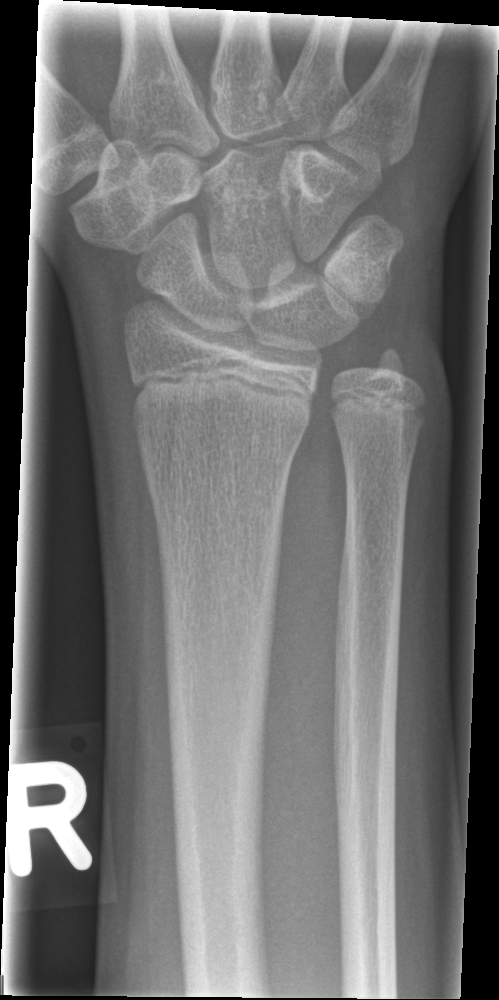
Right wrist X-ray | AP projection | pediatric patient (girl, age 14.2) | detector: Siemens.
No fracture labeled.